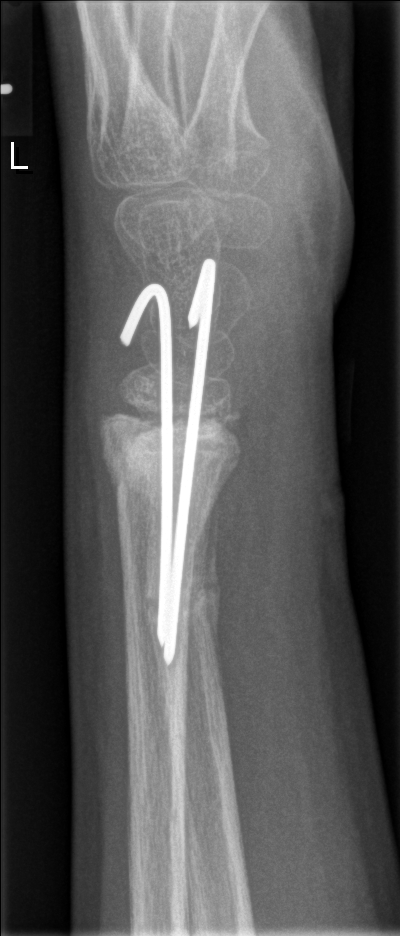 Lt wrist radiograph | lateral | 11.7-year-old boy | follow-up study:
(coordinates are [x1, y1, x2, y2] in image pixels)
osteopenia: present
AO/OTA: 23r-E/2.1; 23u-M/3.1; 23u-E/7
bone fracture: 2 @ bbox(95, 404, 243, 512); bbox(144, 532, 225, 668)
metallic hardware: 1 @ bbox(118, 257, 218, 668)